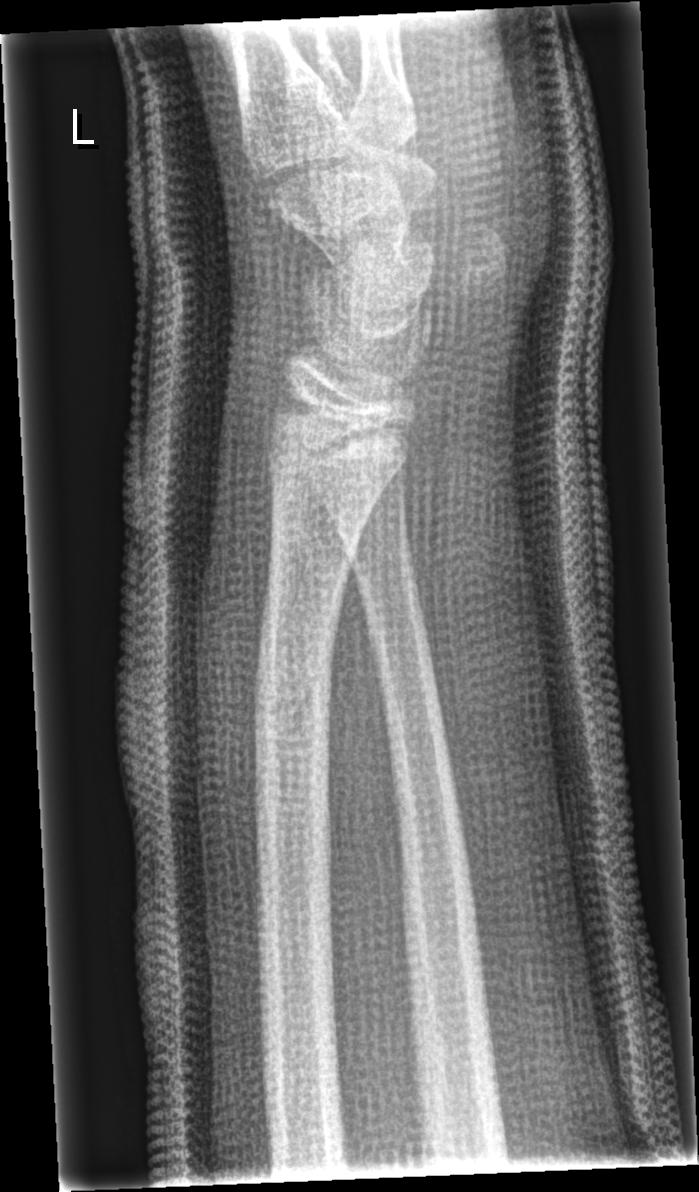

Lat projection · L wrist X-ray · imaged through cast:
Q: Fracture present?
A: One fracture at (left=244, top=645, right=343, bottom=772)